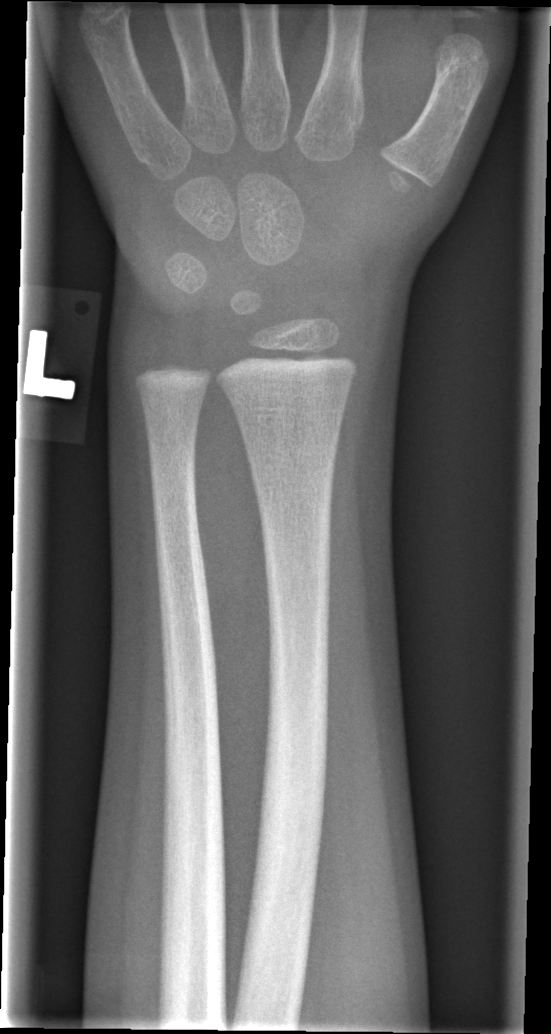

Left wrist radiograph · posteroanterior view · male, 5.2 yo · initial study —
- Bone fracture: <244,581>-<337,998>.
- AO code 22r-D/1.